Left plain radiograph of the wrist · AP projection:

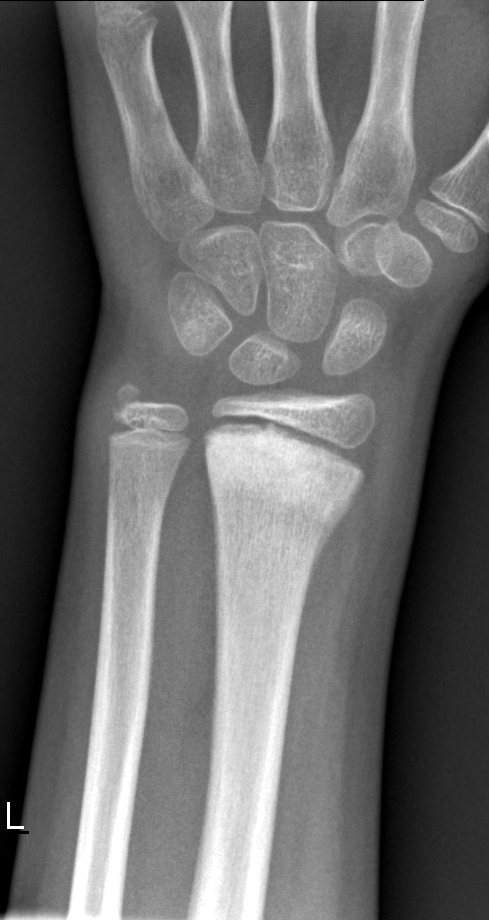
• Two Fx at 201 413 371 535 | 102 373 154 437.